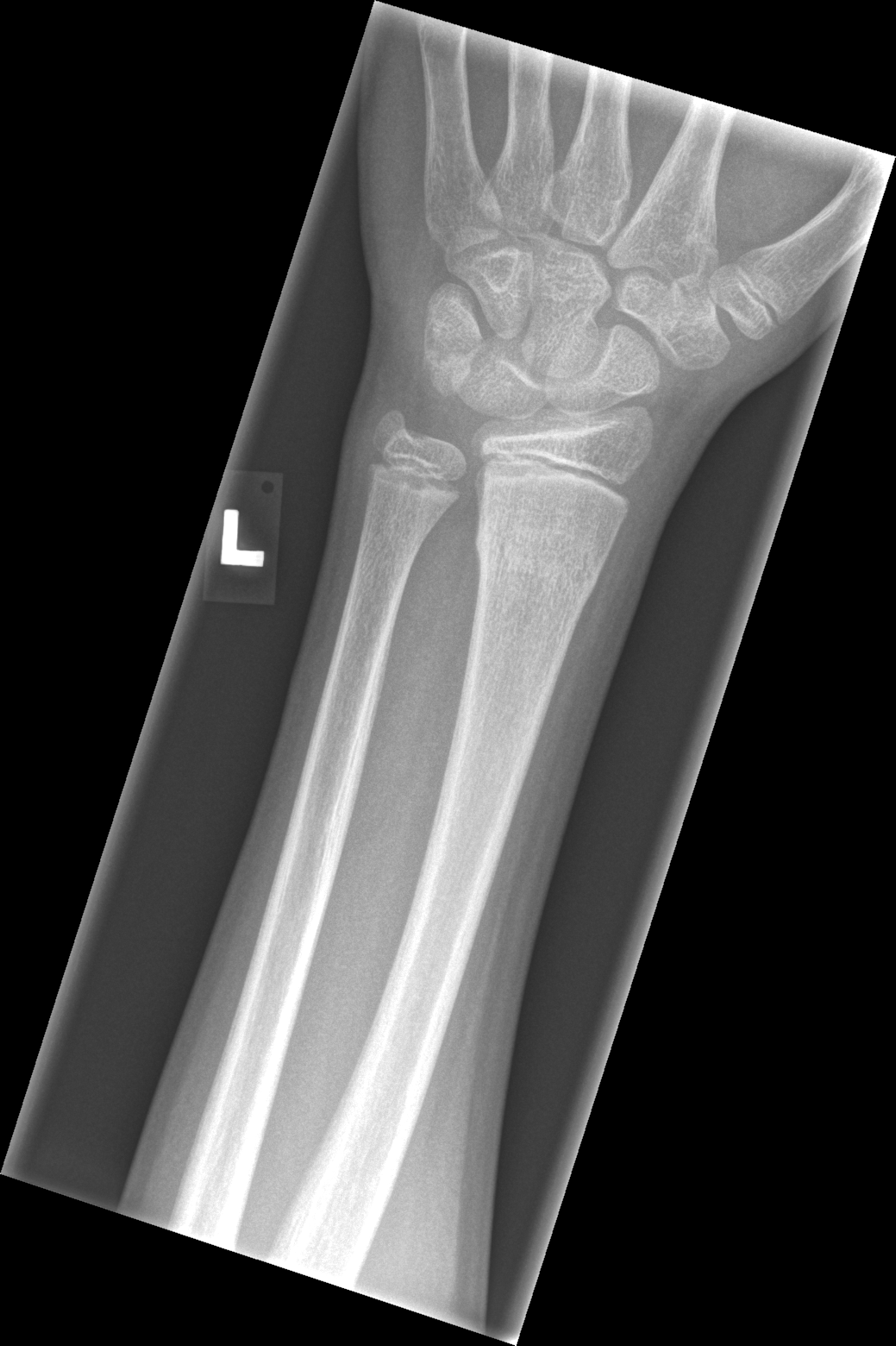

Left wrist radiograph, posteroanterior projection, Siemens, 896 by 1346 pixels —
{
  "fracture": "[x1=473, y1=516, x2=611, y2=606]"
}